R wrist X-ray; lateral; 10.6-year-old female; 604 by 1109 pixels: 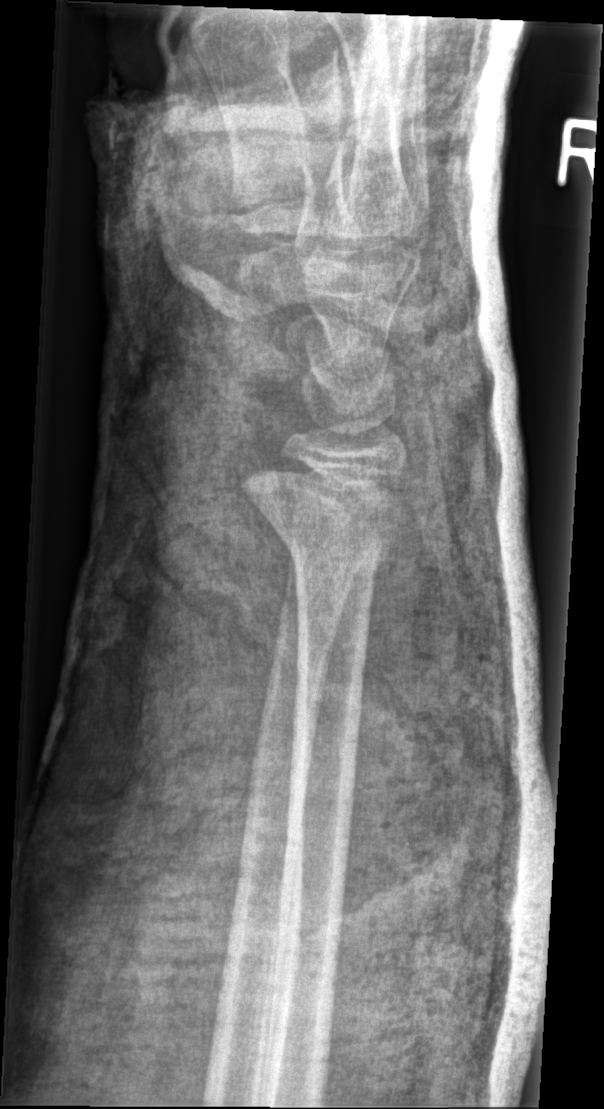 Bounding boxes in image-pixel xyxy. Fracture identified at <240,451>-<418,572>.